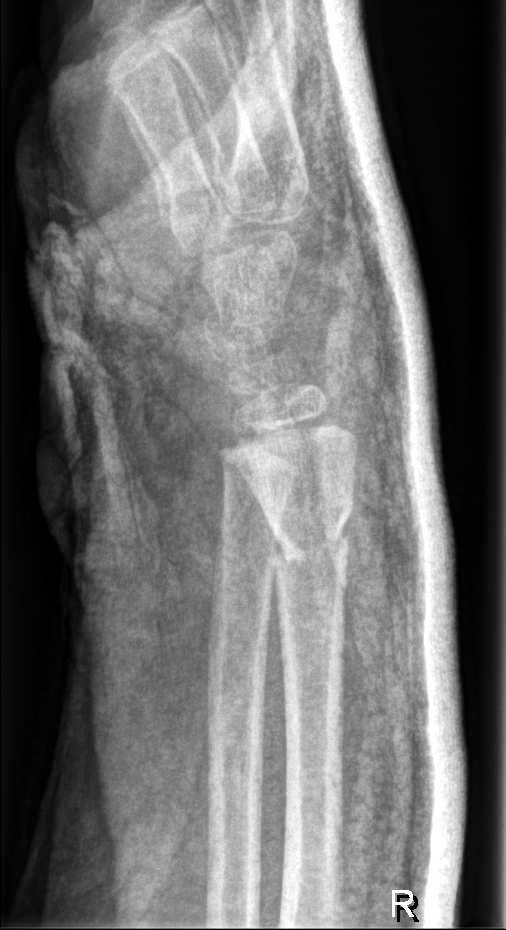

Rt wrist radiograph · lat · image 72.9 mm wide · 506 by 930 pixels —
Fracture: [x1=267, y1=499, x2=356, y2=570].